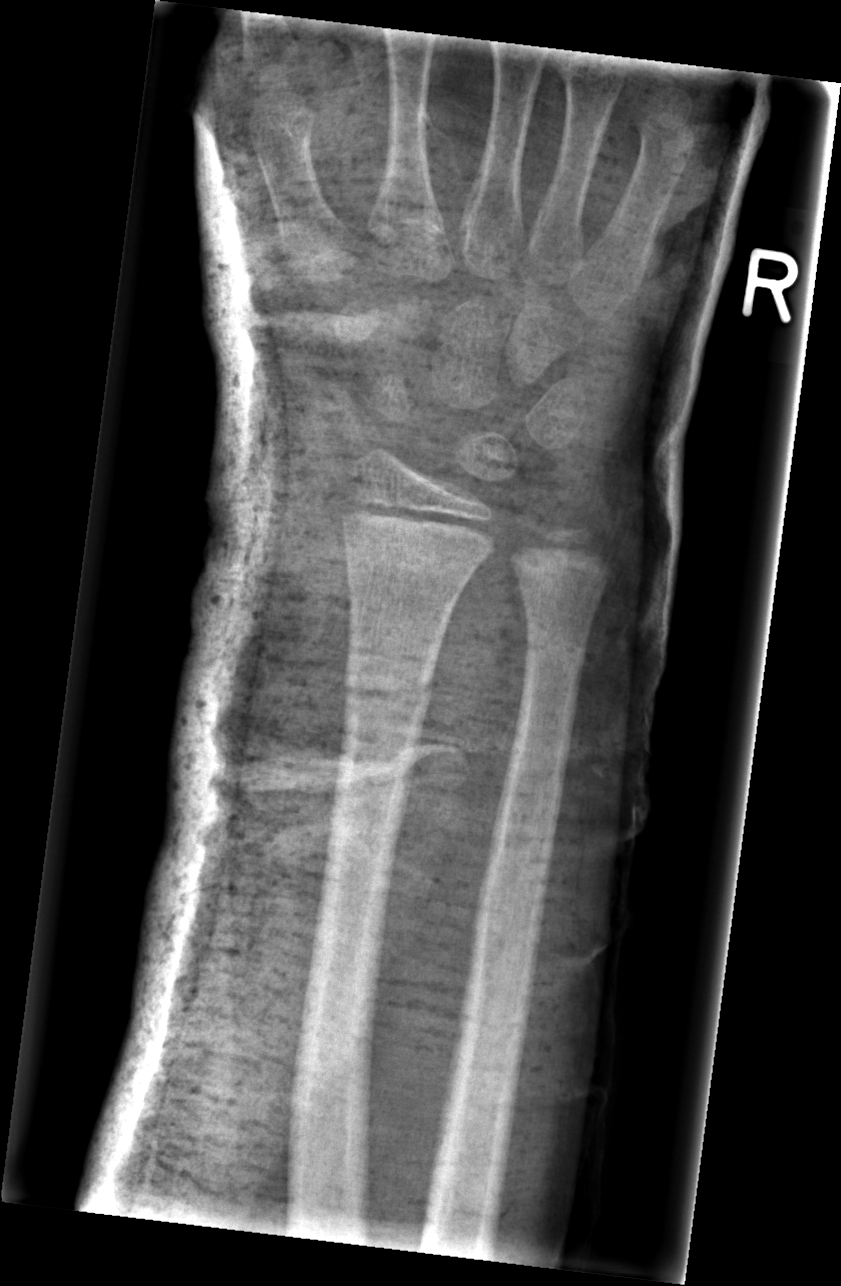

R pediatric wrist radiograph | frontal | imaged through cast | Siemens
Q: Any fracture seen?
A: One fracture at [336, 647, 450, 718]
Q: AO code?
A: Fracture classified AO/OTA 23r-M/3.1